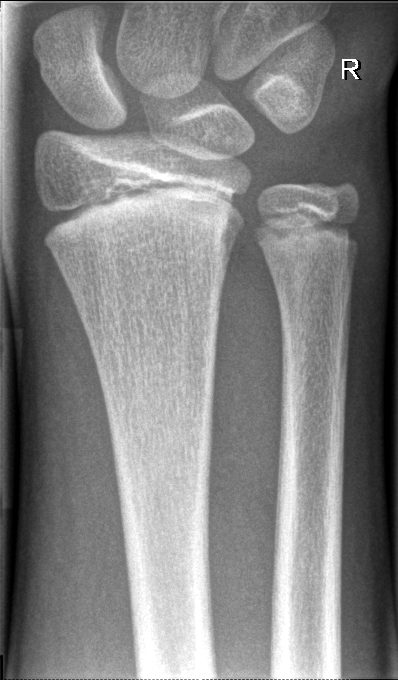 Posteroanterior view · Rt wrist radiograph · male, 12.3 yo · 398 x 680 px —
{
  "fracture": "none labeled"
}